Lat projection, Lt pediatric wrist radiograph, pediatric patient (male, age 7.3), subsequent exam, detector: Siemens
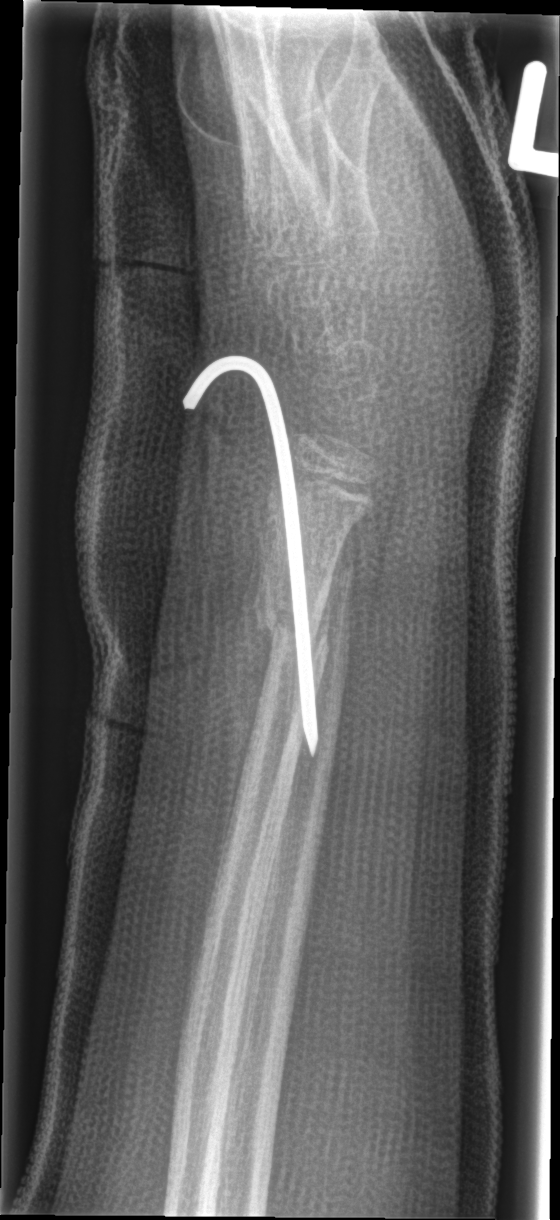

Fx: (left=249, top=573, right=337, bottom=673). Hardware — (left=179, top=352, right=320, bottom=761). AO/OTA classification: 23-M/3.1.